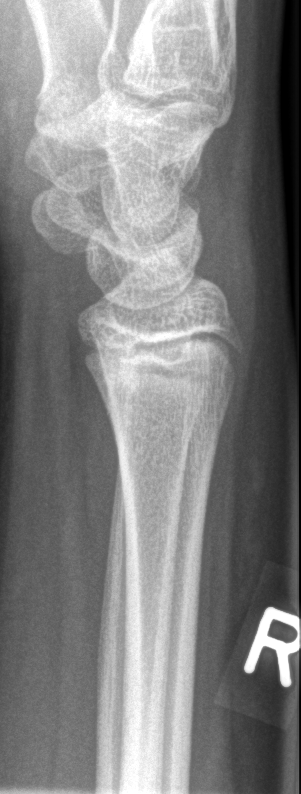
R wrist plain film; lat; Siemens; image size 301x794:
Bone fracture: none labeled